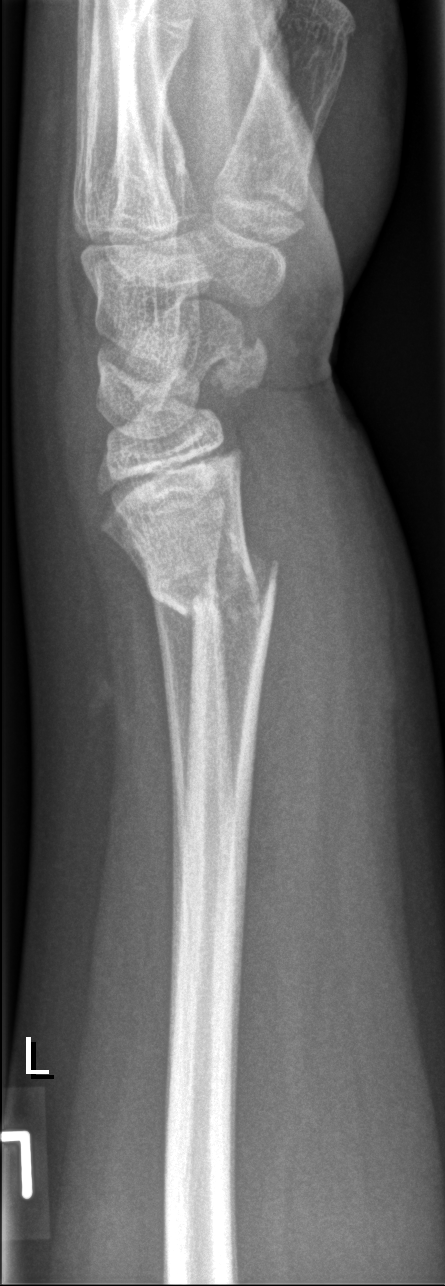

Left wrist XR | lateral projection | age 9.6 y, male | 445x1286
Findings: Fracture — <136,535>-<281,632>. AO/OTA classification: 23r-M/3.1; 23u-M/2.1.